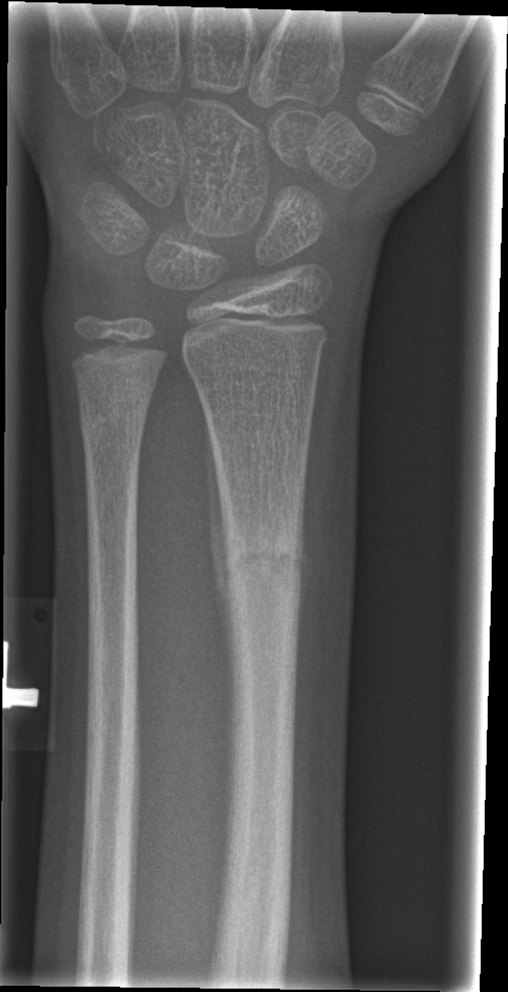 Left wrist plain film, PA/AP view
- Bone fractures — [219, 520, 306, 591] [79, 400, 148, 444].
- One periosteal thickening at [204, 401, 235, 724].